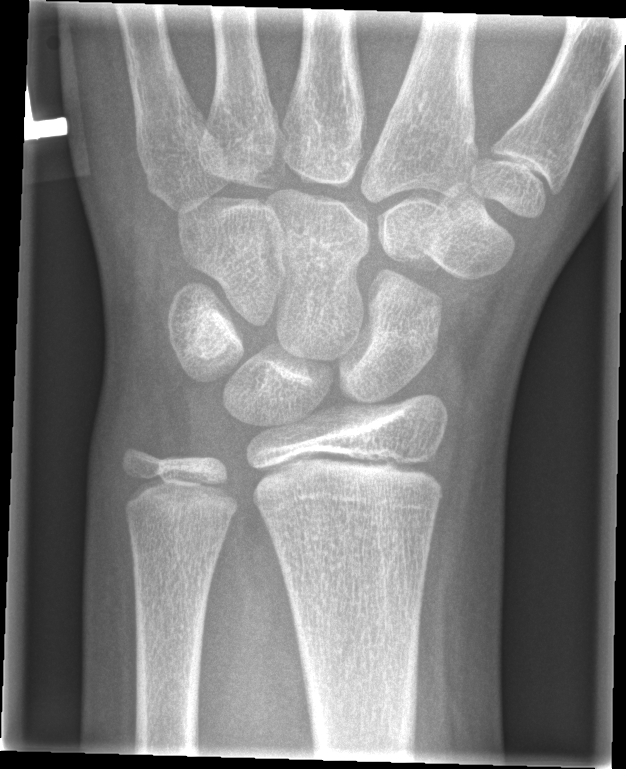
PA/AP projection | L plain radiograph of the wrist | 626x769:
Q: Locate any fractures.
A: No fracture bounding box